Lt wrist radiograph · PA projection · 9.5y M — 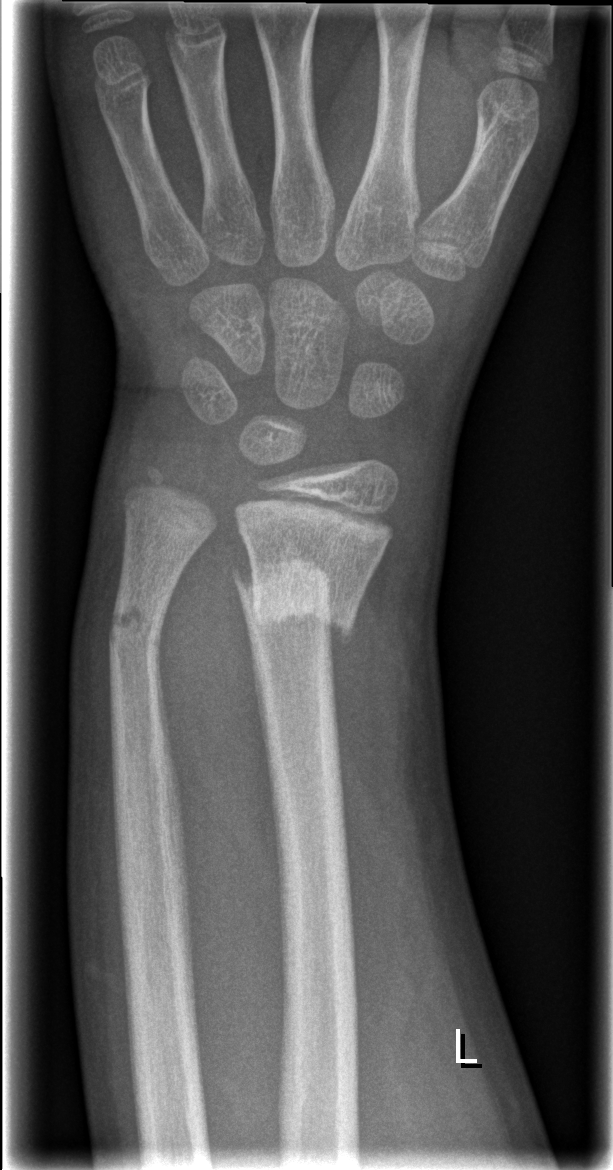

Boxes as x1,y1,x2,y2 (top-left / bottom-right, pixel units). Fx — (230, 548, 366, 645), (103, 586, 173, 660).